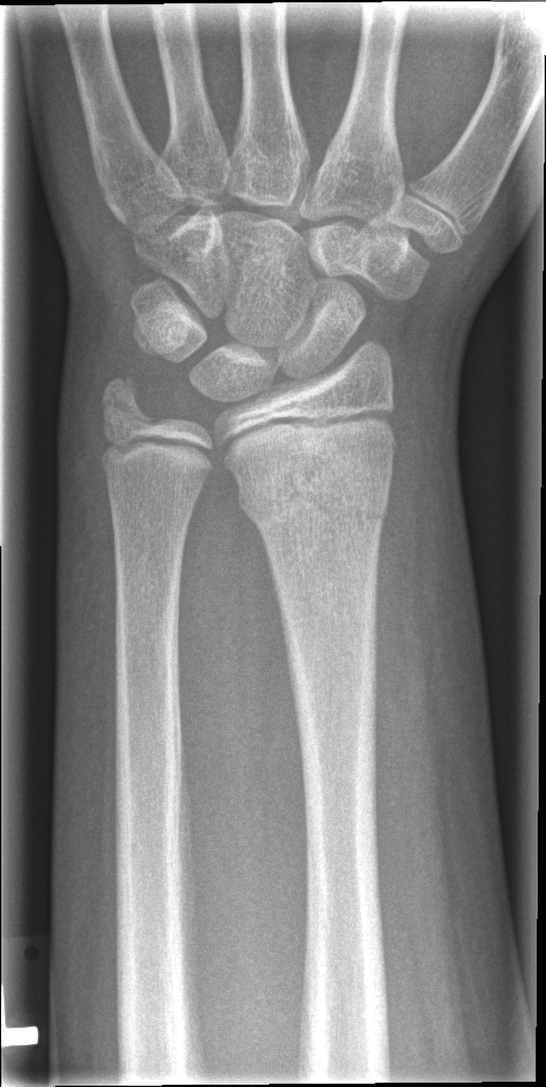
Lt plain radiograph of the wrist | AP view | 546 x 1087 px:
(bounding boxes in image-pixel xyxy)
Fracture = 2 @ <234,441>-<394,537> <97,370>-<163,431>